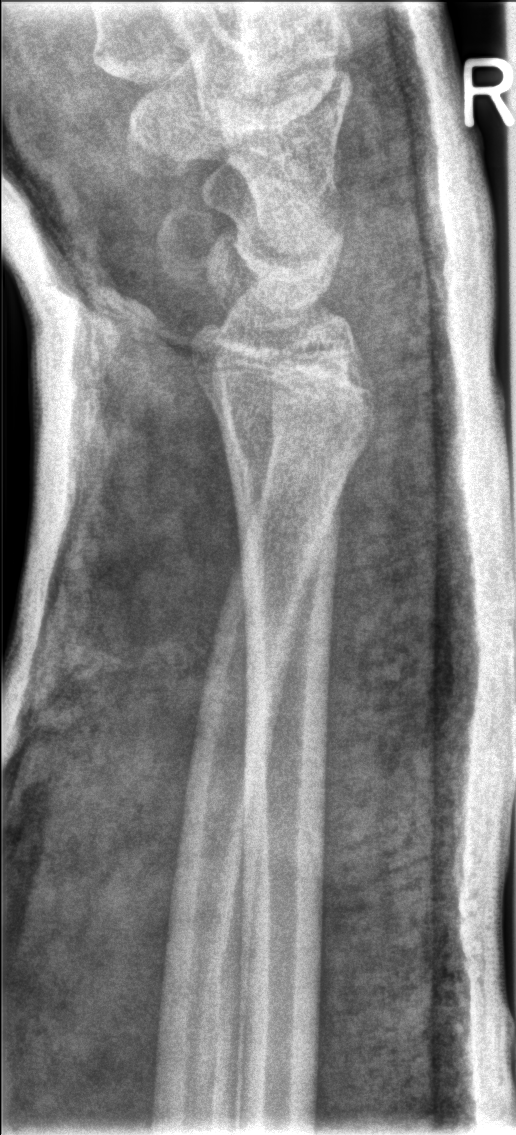 Lateral projection, R wrist radiograph, follow-up study, cast present —
(pixel coordinates, top-left origin, xyxy)
Q: Any fracture seen?
A: Fracture identified at <213,399>-<377,483>
Q: What is the AO/OTA classification?
A: Fracture classified AO/OTA 23r-M/2.1